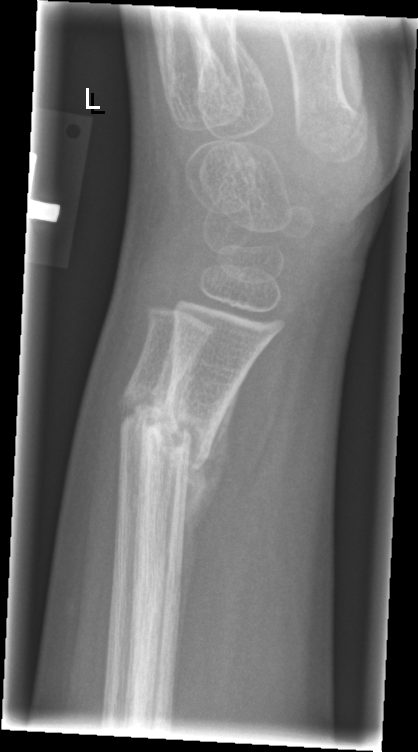
Lateral projection | L plain radiograph of the wrist | boy, 6.9 yo —
# boxes as x1,y1,x2,y2 (top-left / bottom-right, pixel units)
periostealreaction: 2 @ bbox(173, 380, 243, 716), bbox(134, 326, 176, 512)
fracture: 1 @ bbox(114, 383, 212, 466)
osteopenia: present